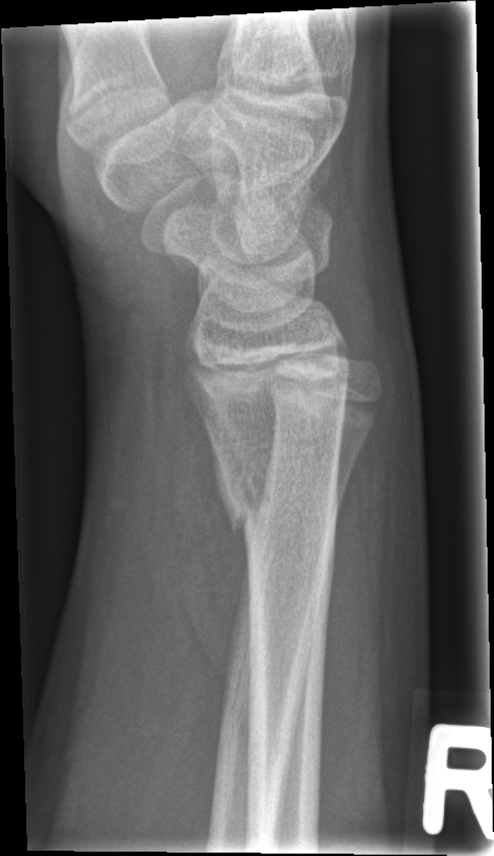

Lat view | Rt wrist plain film | 13.4-year-old boy | presentation radiograph —
Pronator quadratus fat-pad sign identified at 157 375 252 691.
AO code 23r-M/2.1.
Fx — 218 473 342 537.